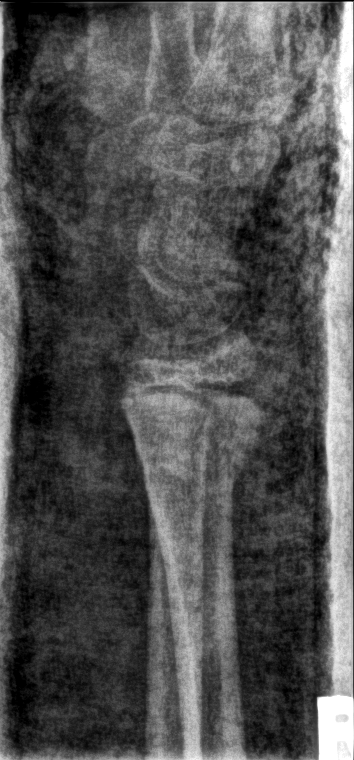

Lateral | right wrist plain film | male, 12.9 yo | detector: Siemens | 354 by 760 pixels:
{"_coords": "pixel coordinates, top-left origin, xyxy", "ao": "23r-M/3.1; 23u-E/7", "fracture": "1 @ 130 421 262 502"}